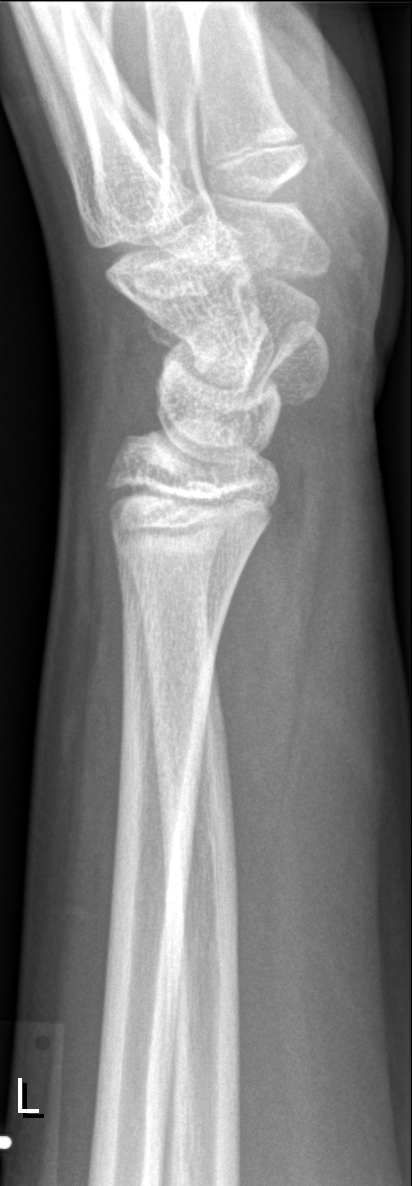
Lat, left wrist XR, presentation radiograph, detector: Siemens, 412 by 1186 pixels —
{"fracture": "none labeled"}